Lat projection | left pediatric wrist radiograph | imaged through cast | acquired on Siemens
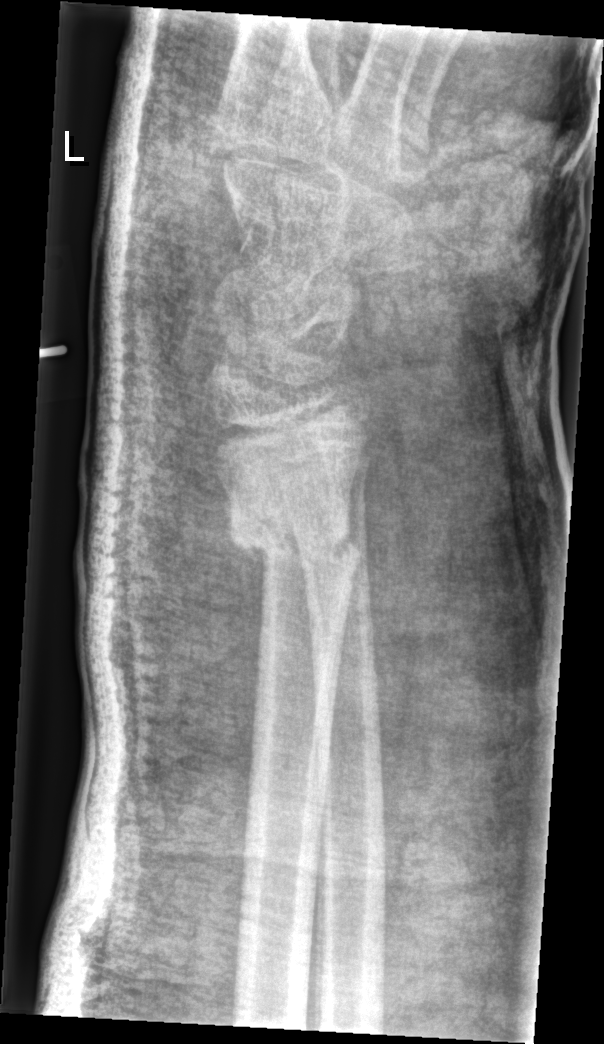

(coordinates are [x1, y1, x2, y2] in image pixels)
Q: Any fracture seen?
A: Bone fracture: [225, 496, 364, 577]
Q: AO code?
A: Fracture classified AO/OTA 23r-M/3.1; 23u-E/7